R plain radiograph of the wrist | lateral projection.
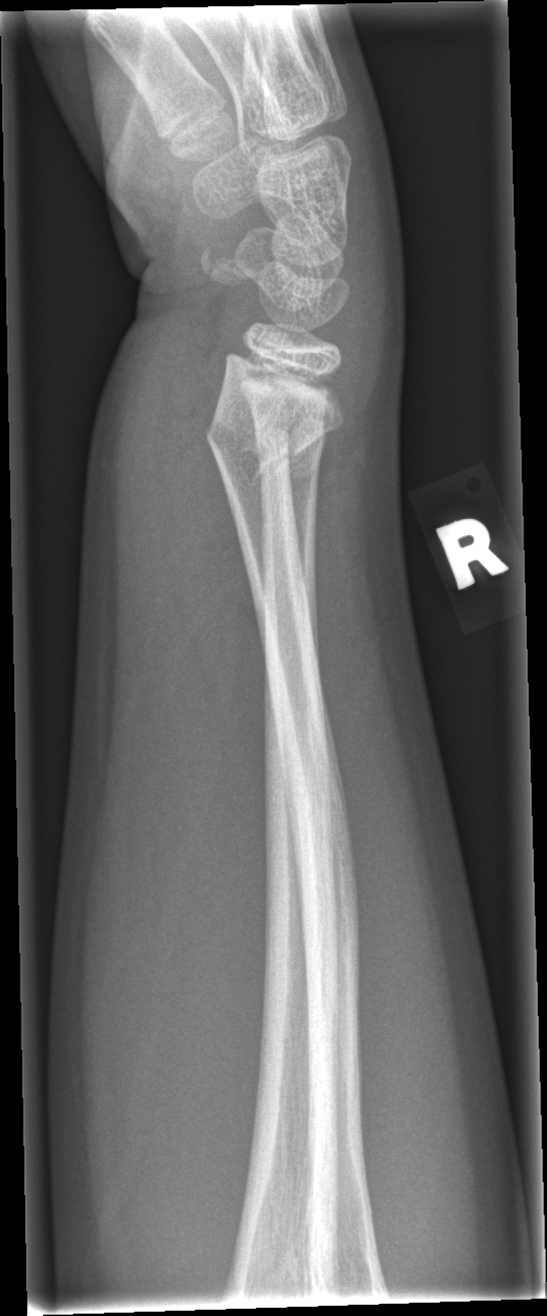 pronator quadratus fat-pad sign: [x1=146, y1=323, x2=273, y2=775]
AO code: 23r-M/3.1; 23u-M/2.1
bone fracture: 1 @ [x1=197, y1=394, x2=338, y2=487]